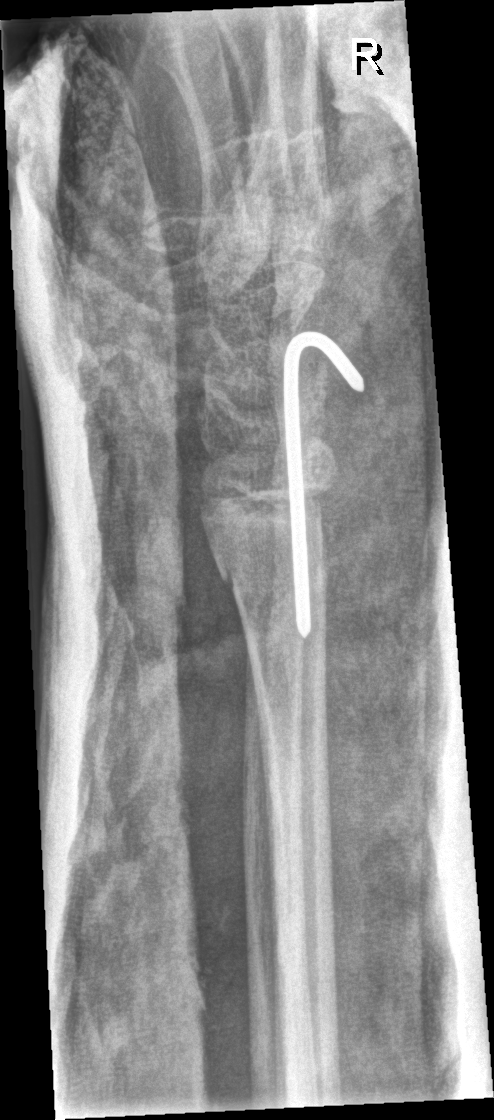

Right pediatric wrist radiograph · lateral view · 10.3-year-old girl · imaged through cast · 71.1 mm image width.
Hardware: (left=281, top=329, right=366, bottom=641)
Fracture: (left=194, top=478, right=348, bottom=583)